Left wrist plain film, pediatric patient (girl, age 12), initial study, image size 459x1094:

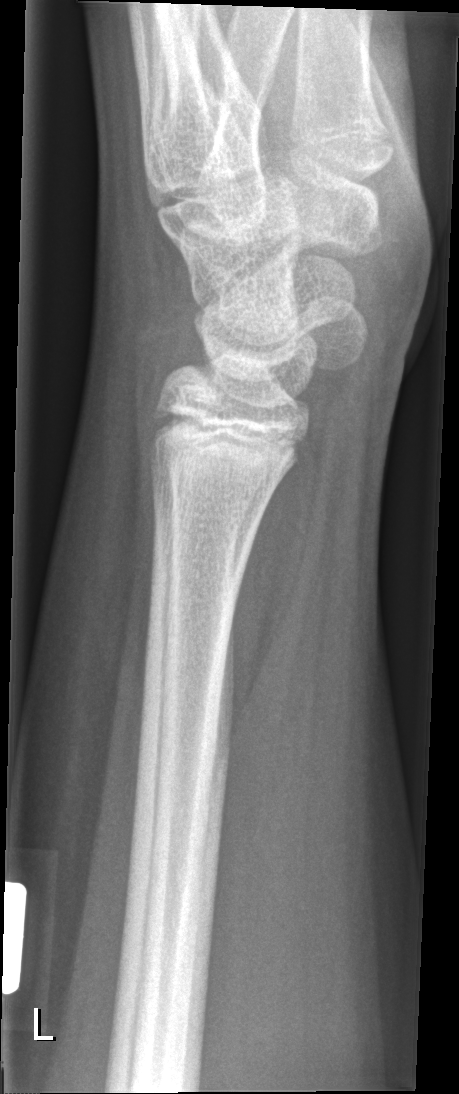
Fx = none labeled